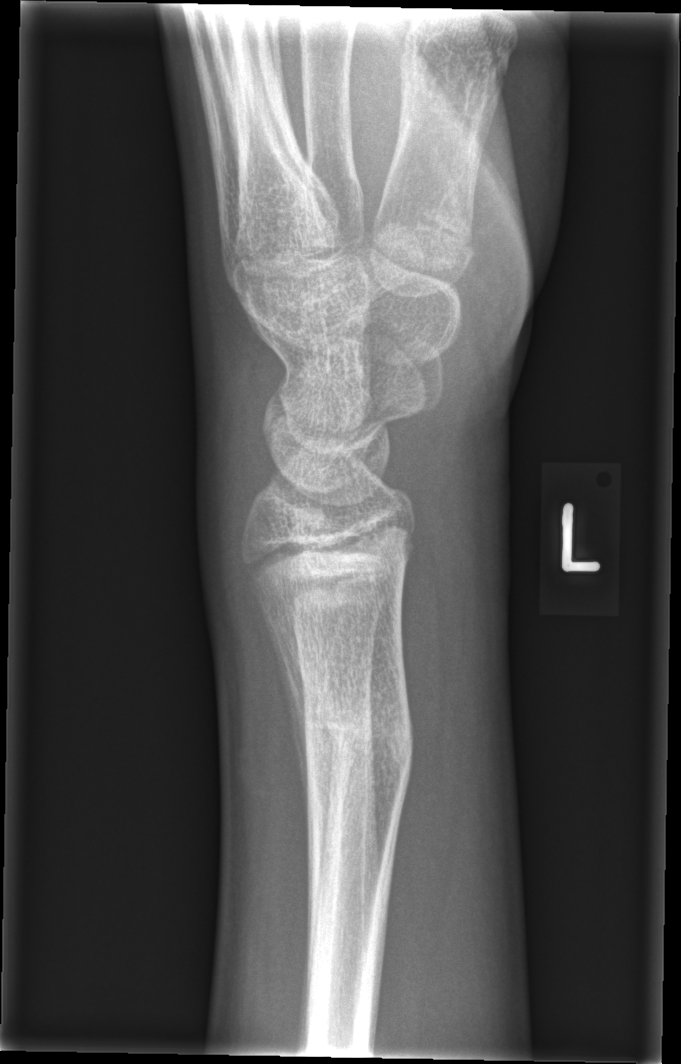

Lateral projection · left wrist plain film · detector: Siemens.
* Bone fracture identified at (284, 672, 417, 810).